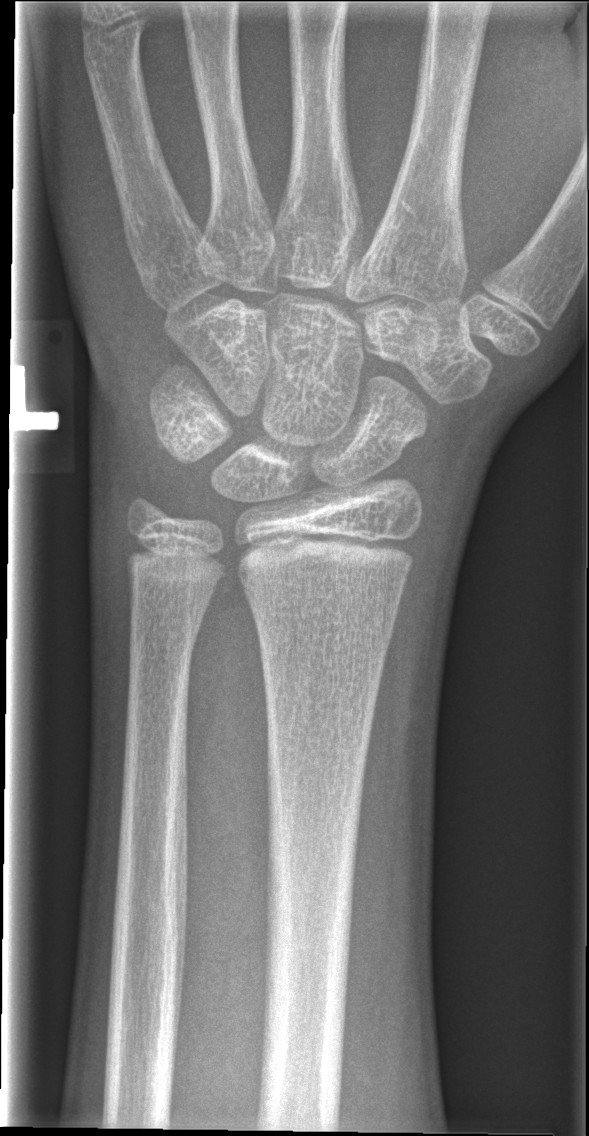

Lt plain radiograph of the wrist | PA | 12.1-year-old boy | Siemens.
fracture: none labeled